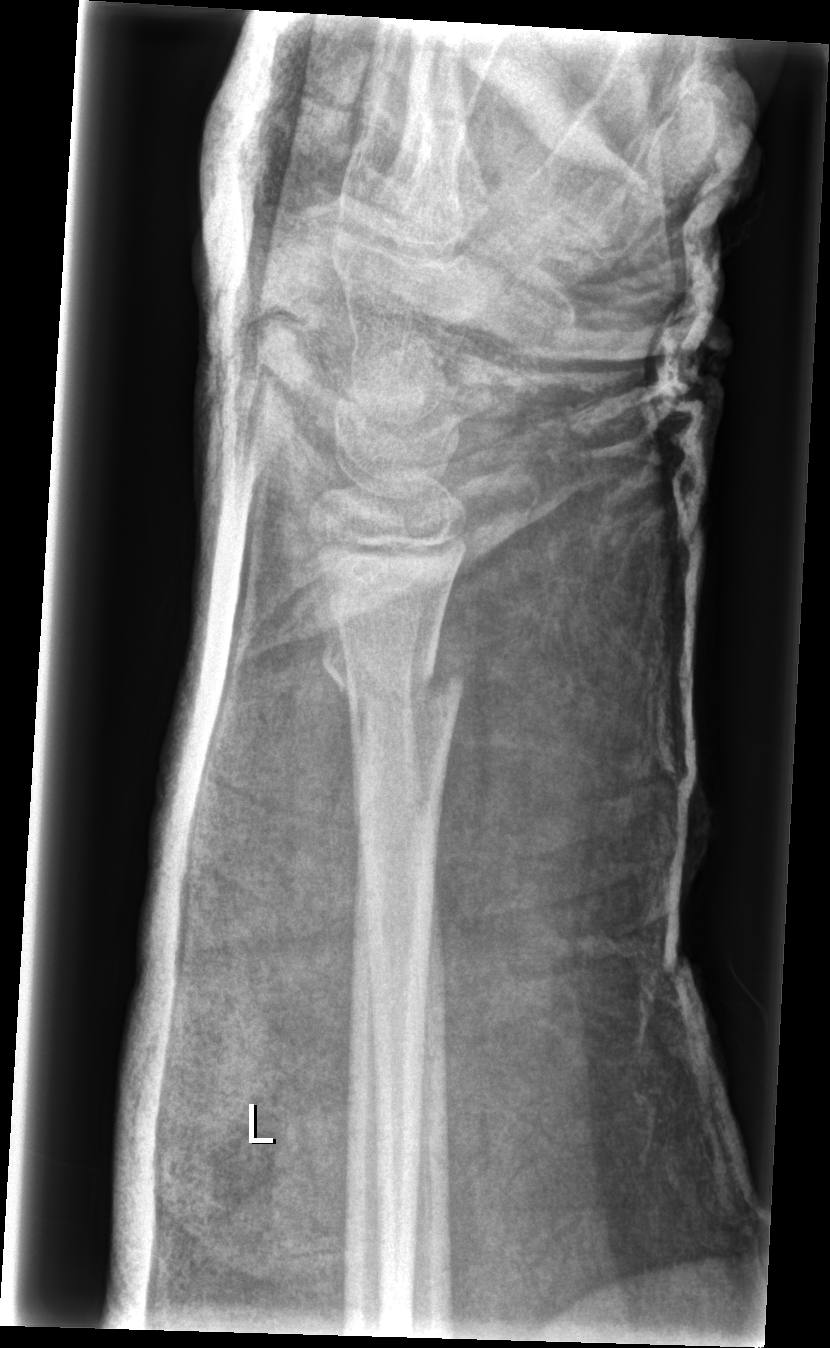 Lat projection, L wrist XR, 119.5 mm image width
Bounding boxes in image-pixel xyxy.
Two bone fractures at <315,636>-<467,735>, <346,780>-<450,864>.
AO/OTA classification: 23-M/3.1; 23u-E/7.